Lat; wrist plain film; girl, 12.7 yo: 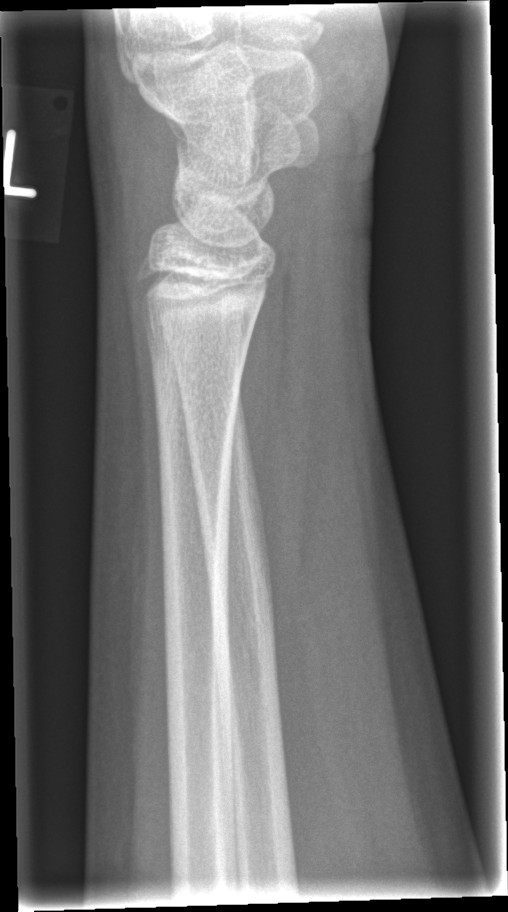

Fracture = none labeled